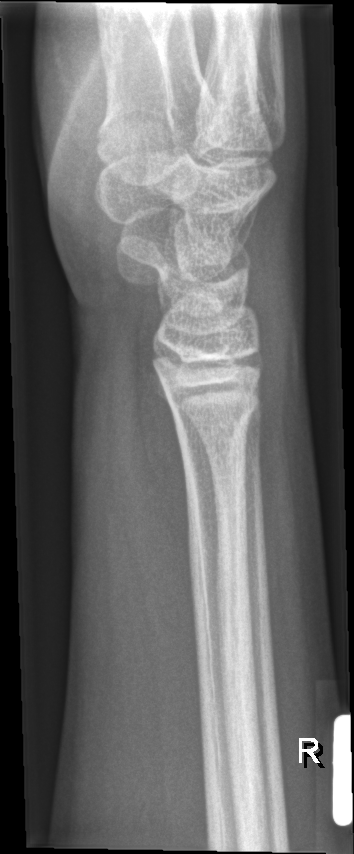

Rt wrist XR · lat · 354x854 —
Bone fracture = 1 @ [167, 394, 265, 440]
Pronator sign = 1 @ [137, 365, 199, 652]